Lateral · left wrist XR · follow-up:
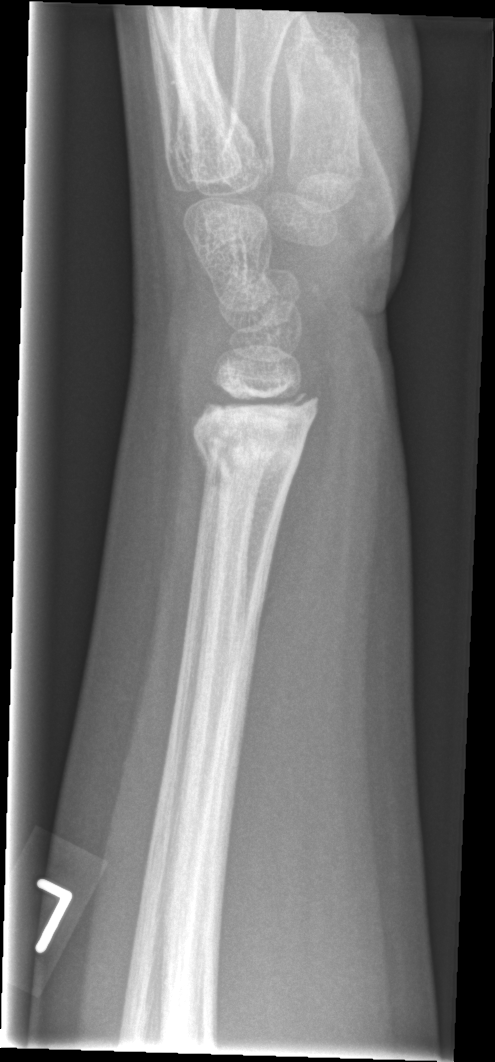 FINDINGS: (coordinates are [x1, y1, x2, y2] in image pixels) Fracture classified AO/OTA 23r-E/2.1. Bone fracture identified at (left=190, top=379, right=321, bottom=481). Reduced bone mineral density.